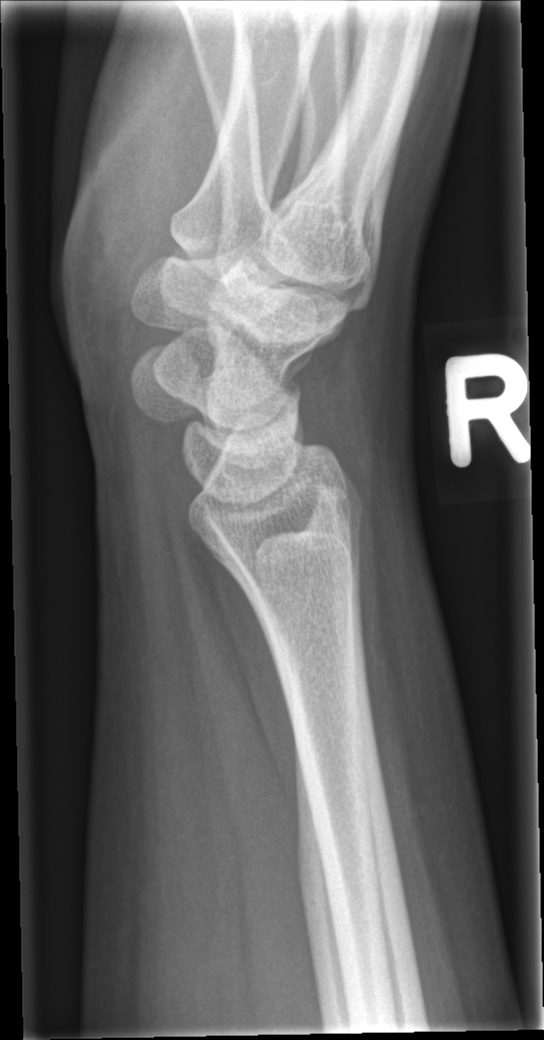 Right wrist pediatric wrist radiograph, lateral view, female, 16.7 yo, 78.3 mm image width —
{
  "fracture": "none labeled"
}